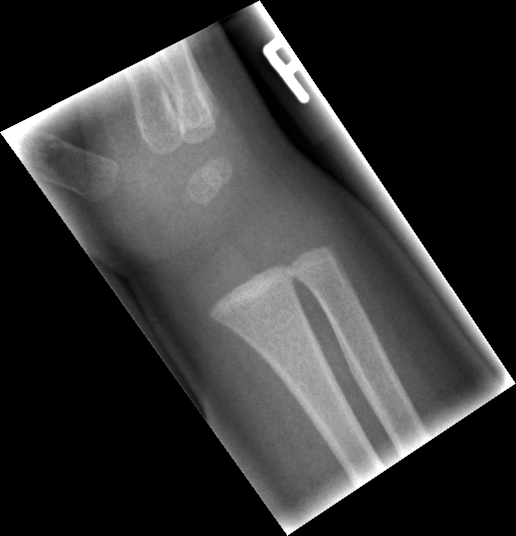
Right wrist pediatric wrist radiograph | obl view | image size 516x536.
Fx = none labeled